Lat view; L pediatric wrist radiograph; 12.9y M —

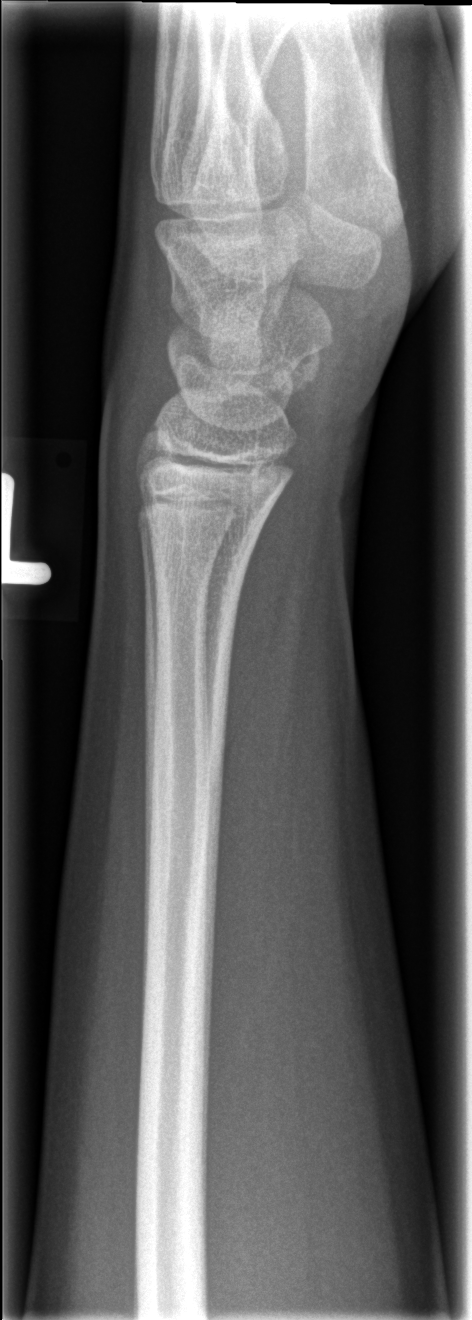
Q: Fracture present?
A: Fracture: none labeled